PA/AP view · R pediatric wrist radiograph · follow-up study · cast in situ · 746x918
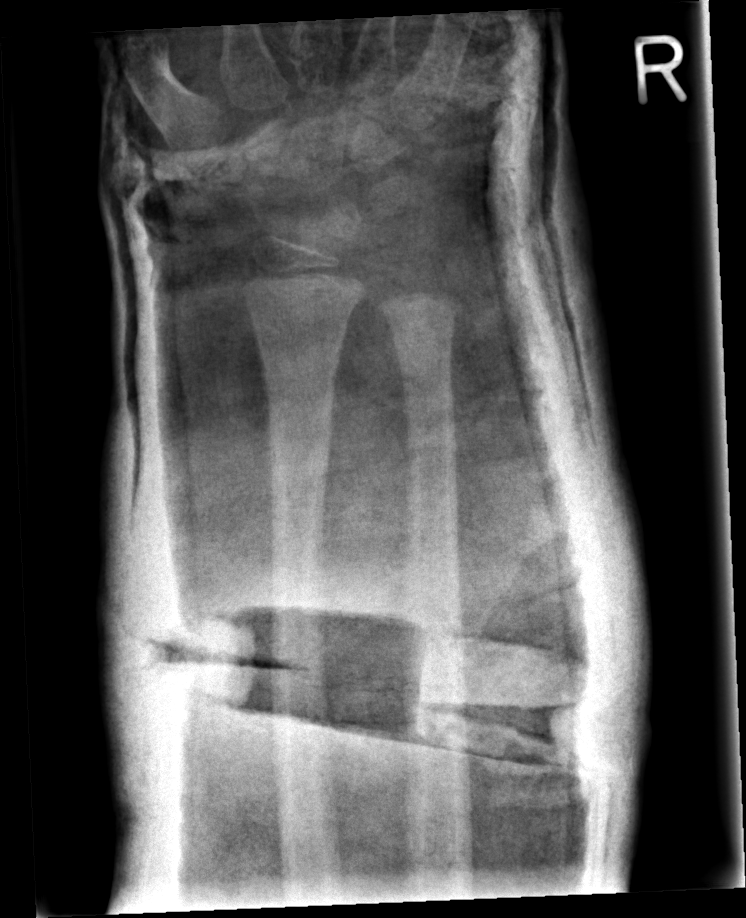

fracture = present but not clearly seen in this view
AO/OTA = 23r-M/3.1